Lateral projection, left wrist XR, 13.6y M, imaged through cast

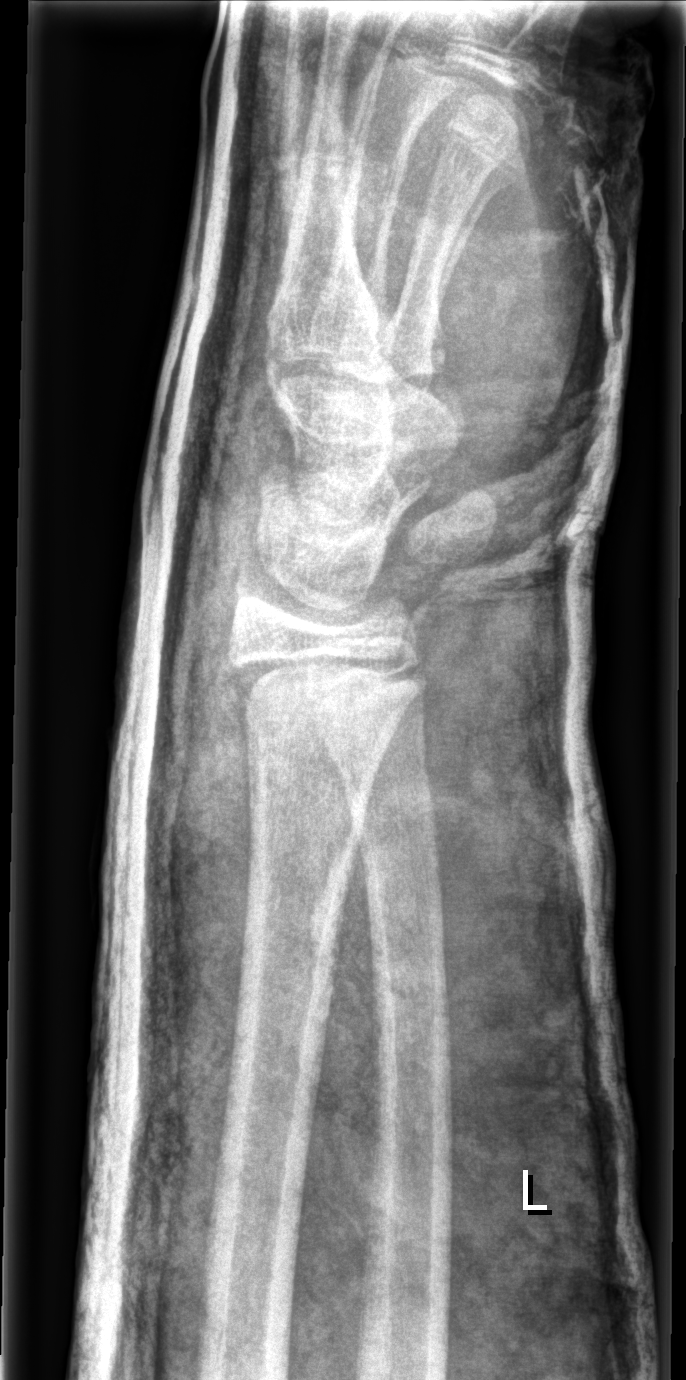 • Fracture classified AO/OTA 23r-E/2.1; 23u-M/2.1.
• Bone fracture identified at (left=212, top=638, right=432, bottom=732).